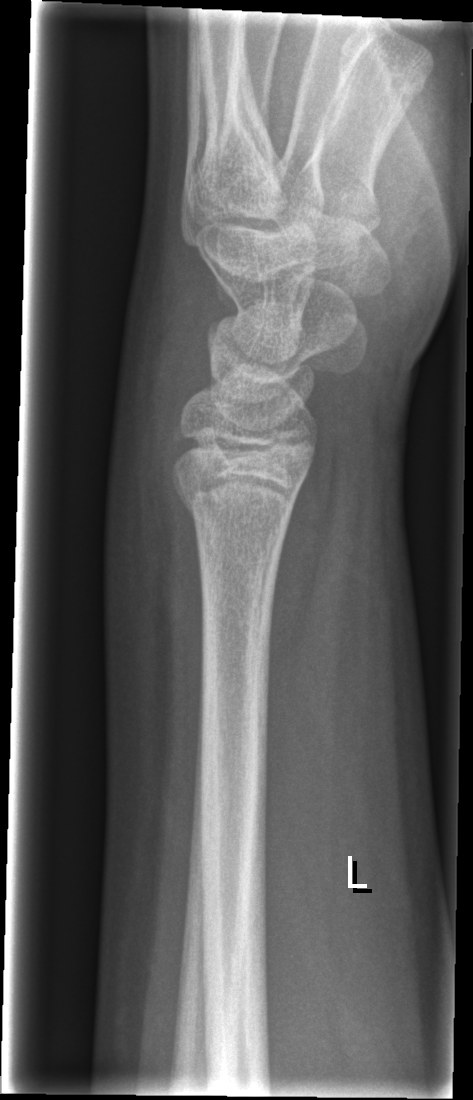
Lateral view | Lt wrist plain film —
One fracture at [x1=174, y1=474, x2=304, y2=554].